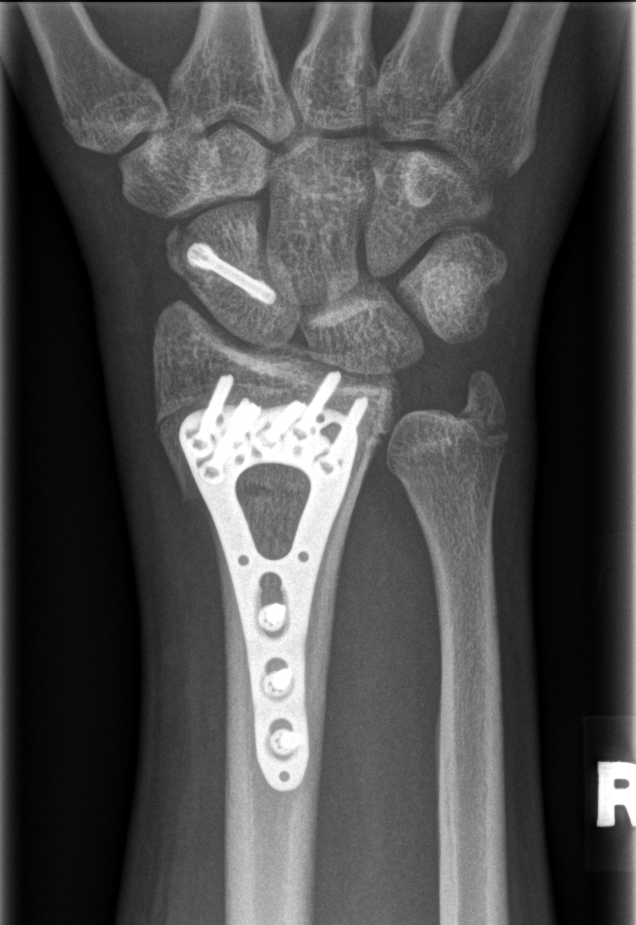

Rt pediatric wrist radiograph | PA projection:
(bounding boxes in image-pixel xyxy)
Fracture: 3 @ <172,442>-<378,514>, <169,249>-<288,299>, <447,367>-<518,450>
Metal: <169,365>-<378,790> <187,233>-<275,306>
Osteopenia: present